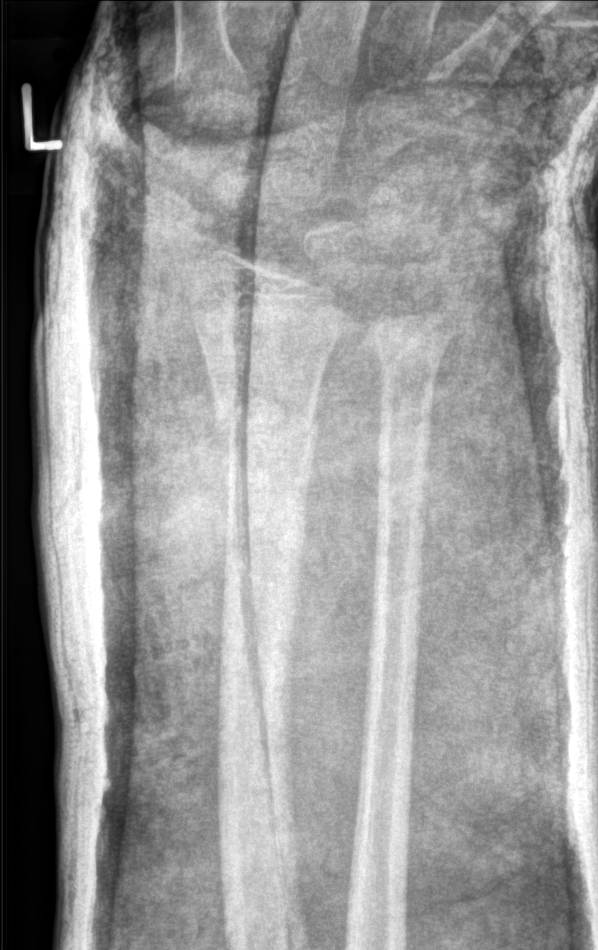 Left plain radiograph of the wrist; posteroanterior view; age 9.6 y, male:
AO code = 23-M/3.1
Fx = 1 @ 204,378,323,455